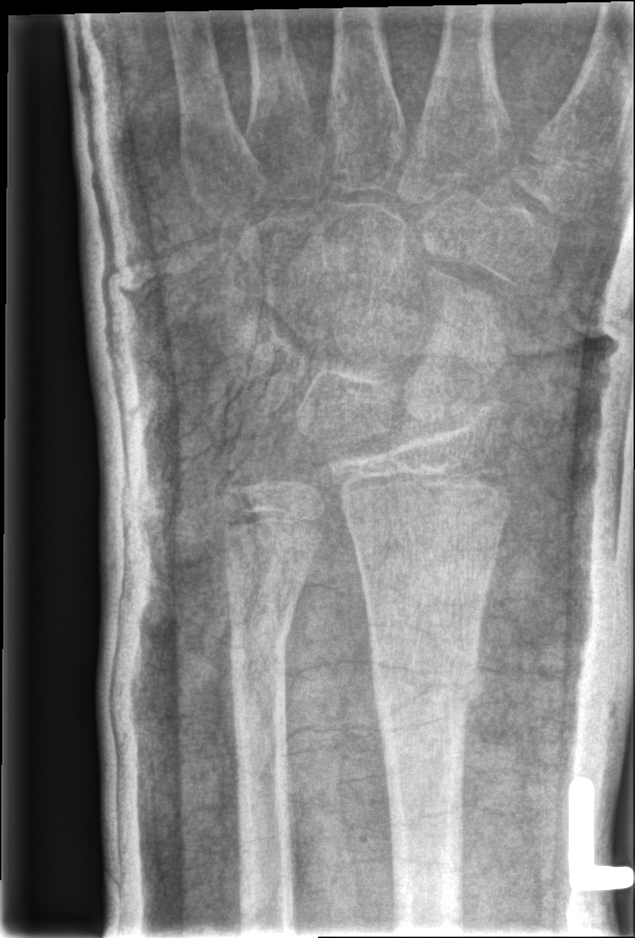

Left wrist plain film, frontal, in cast.
Two Fx at [x1=368, y1=640, x2=486, y2=727], [x1=225, y1=594, x2=297, y2=664]. AO/OTA classification: 23-M/2.1.